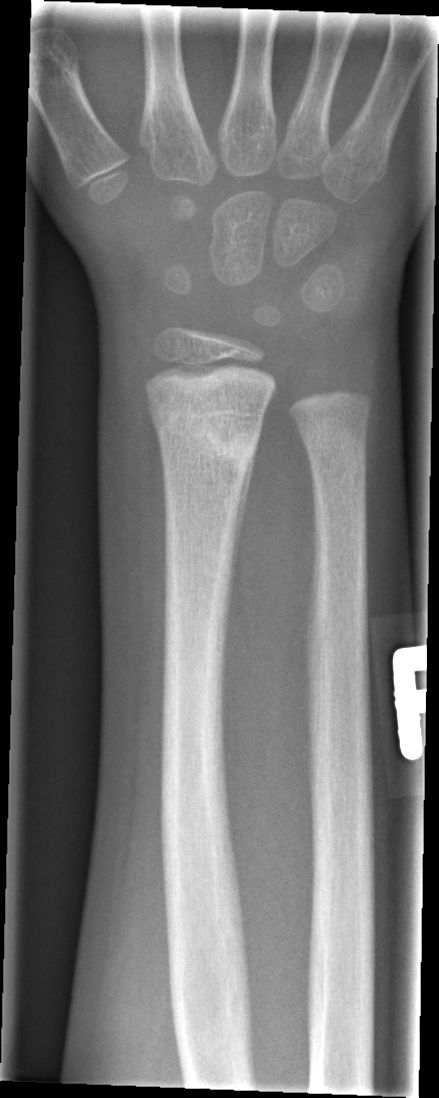
AP projection | R pediatric wrist radiograph:
{"_coords": "coordinates are [x1, y1, x2, y2] in image pixels", "ao": "23-M/2.1", "fracture": "bbox(152, 397, 264, 470); bbox(296, 413, 372, 482)"}